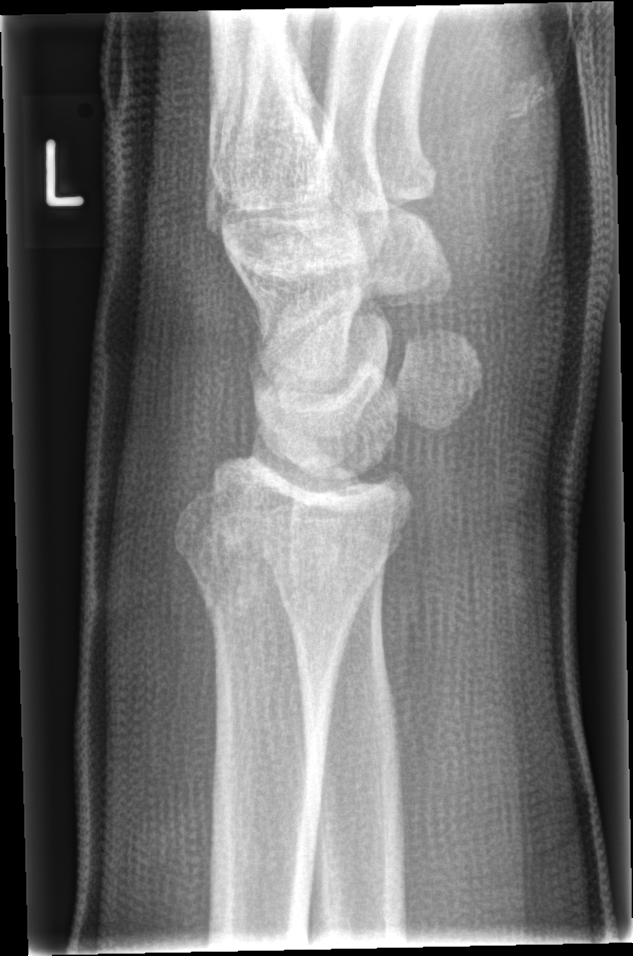

Lateral projection; L wrist plain film; pediatric patient (male, age 16.7); subsequent exam; 633 by 956 pixels —
Fx — 171 487 397 637.
AO/OTA classification: 23r-M/2.1; 23u-E/7.